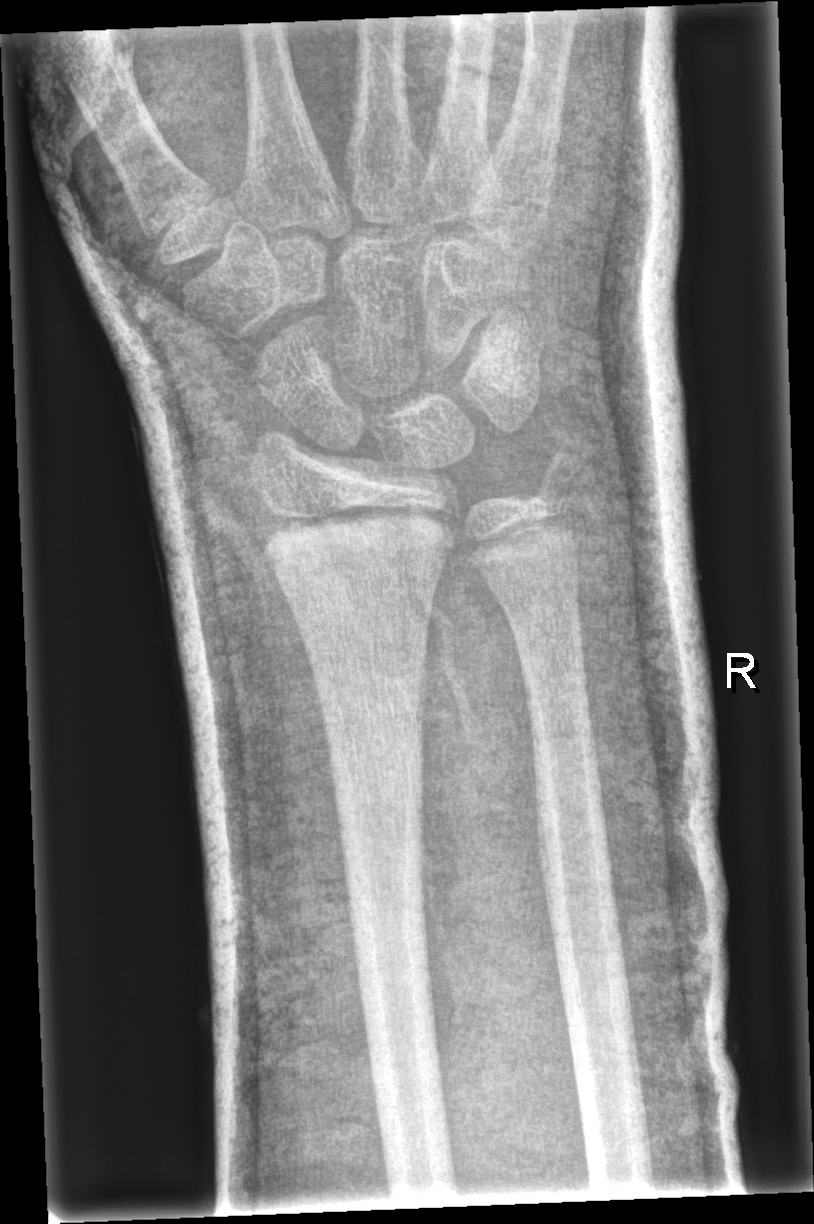
PA view · Rt pediatric wrist radiograph · 814x1224
Q: Locate any fractures.
A: Fx: <258,496>-<461,572>